Right wrist X-ray; lateral view; female, 8.2 yo —
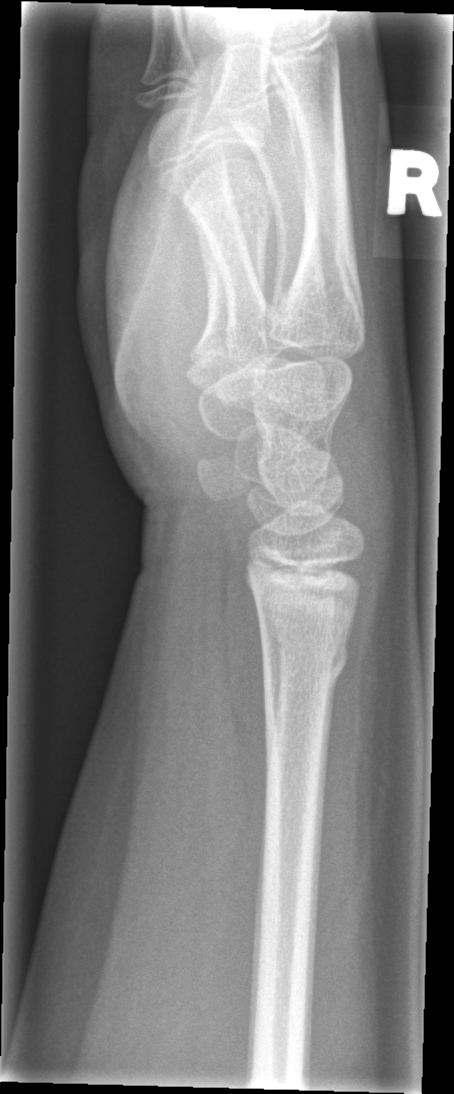

* Fx identified at <258,631>-<352,691>.